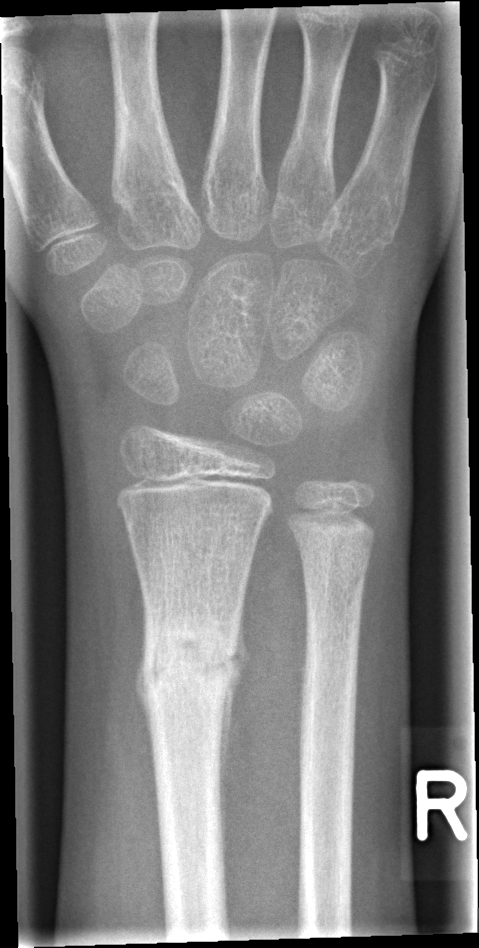 Rt wrist radiograph; AP view; age 7.7 y, male —
• Bone fracture: [x1=133, y1=617, x2=240, y2=703].
• Periosteal thickening: [x1=216, y1=637, x2=249, y2=873]; [x1=134, y1=594, x2=155, y2=787].